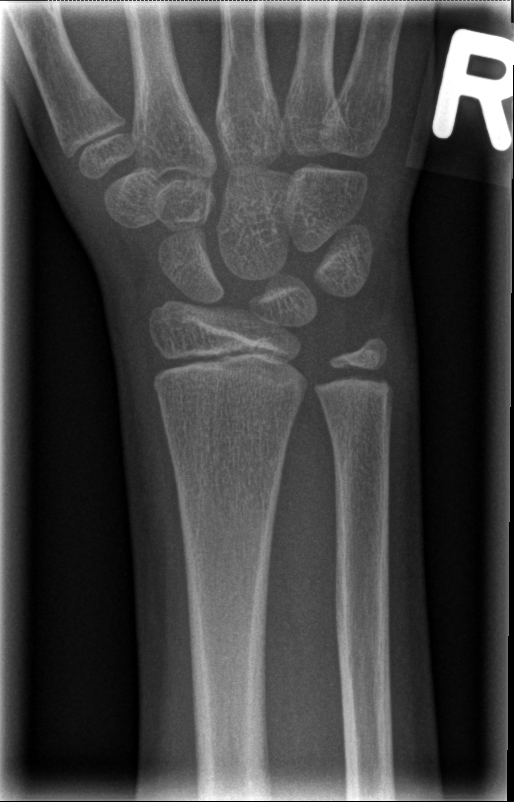 Posteroanterior · R pediatric wrist radiograph · acquired on Siemens · image width 74.0 mm · 514 x 802 px
Fracture = none labeled